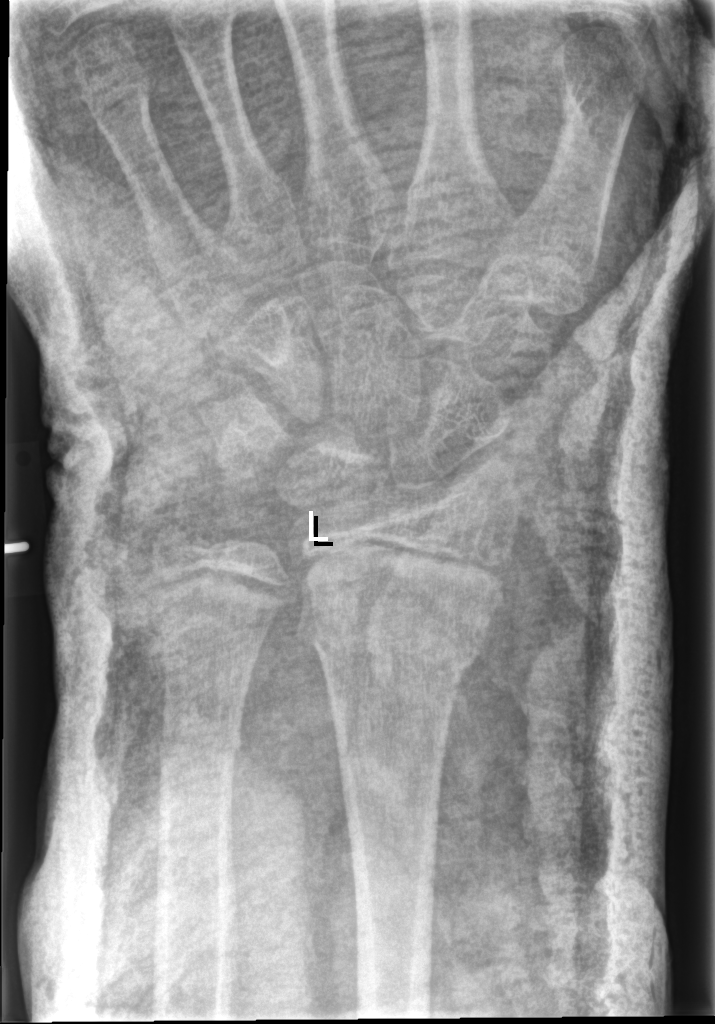
AP projection | left wrist plain radiograph of the wrist | 13.8-year-old male.
{
  "ao": "23r-M/3.1; 23u-M/2.1; 23u-E/7",
  "fracture": "305 597 492 689\n  155 718 246 769\n  146 507 223 566"
}